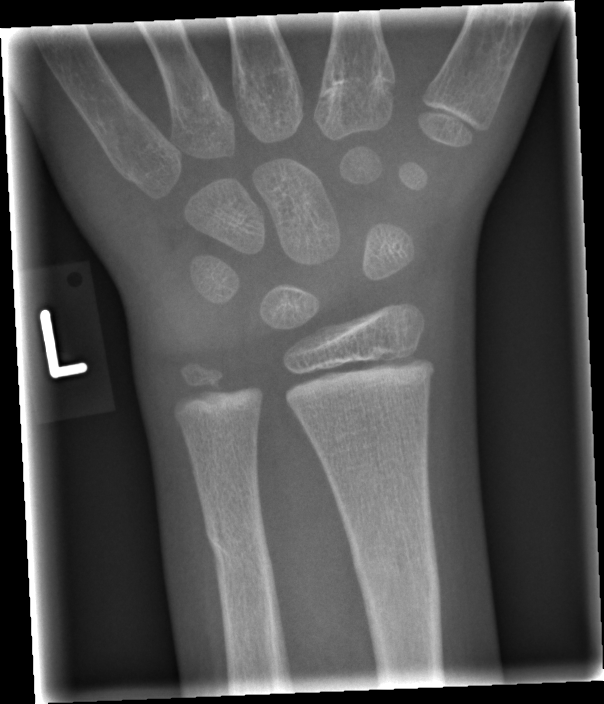
L plain radiograph of the wrist, frontal view, age 6.9 y, male, Siemens
Bone fracture = bbox(347, 532, 443, 617), bbox(199, 514, 276, 575)